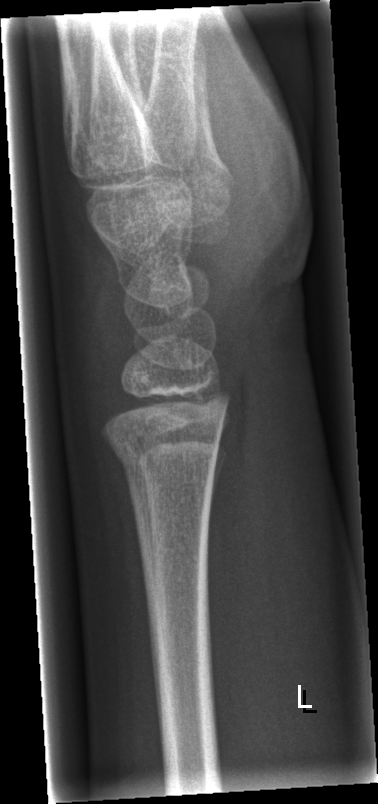
Lateral view; L wrist XR; age 9.1 y, boy; 378 by 804 pixels.
# pixel coordinates, top-left origin, xyxy
ao: 23r-M/2.1
fracture: 1 @ (100, 410, 226, 477)